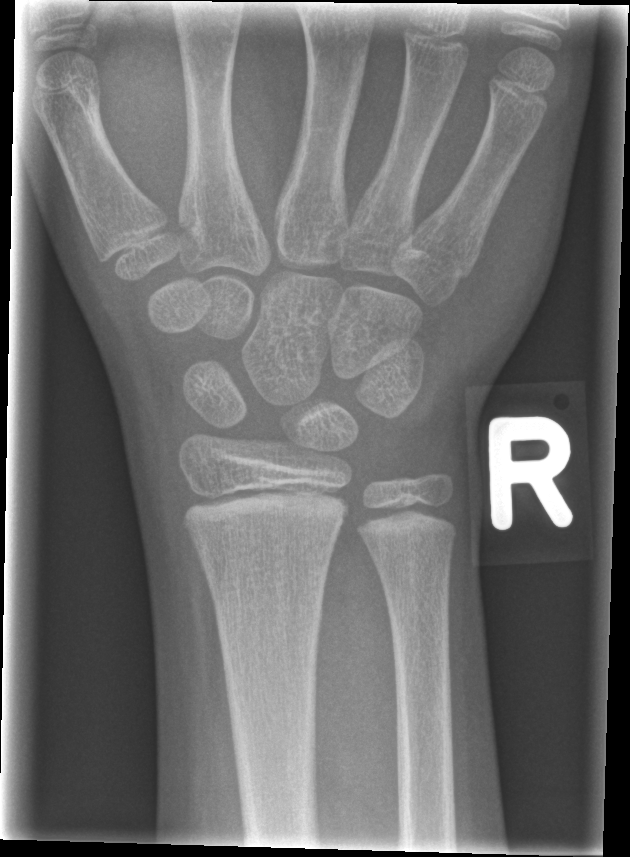 Rt wrist XR; AP; 10y M; initial study —
- Fracture identified at (212, 601, 325, 637).
- Fracture classified AO/OTA 23r-M/2.1.